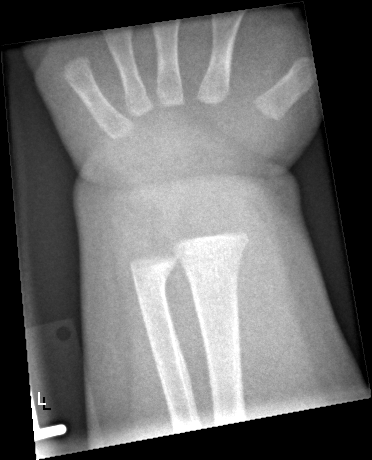
L wrist plain film · AP projection · 0.2y F · index exam · equivocal findings · Siemens · 372x460:
FINDINGS — (pixel coordinates, top-left origin, xyxy) Fx identified at [x1=176, y1=244, x2=248, y2=275] [x1=128, y1=255, x2=175, y2=290].